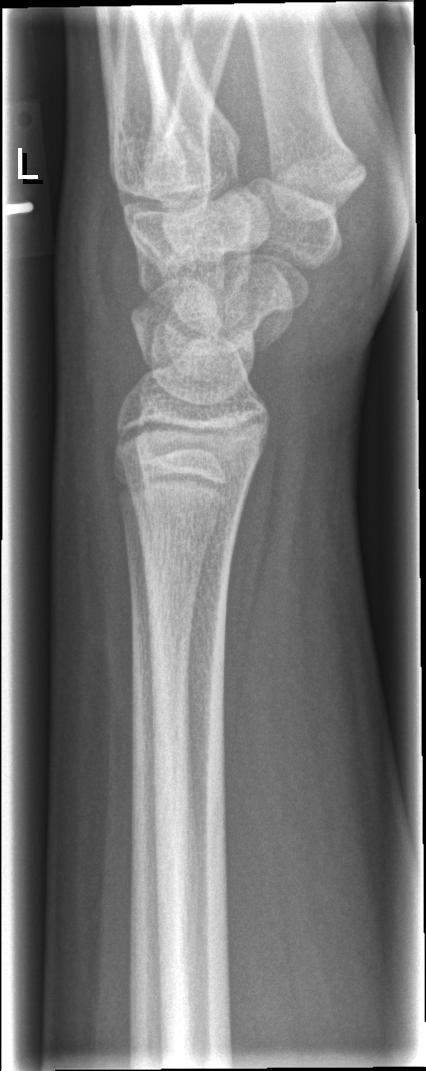

Lateral projection, Lt wrist plain film, presentation radiograph:
Fx: none labeled